Lat | Rt wrist plain film | pediatric patient (male, age 5) | cast present:

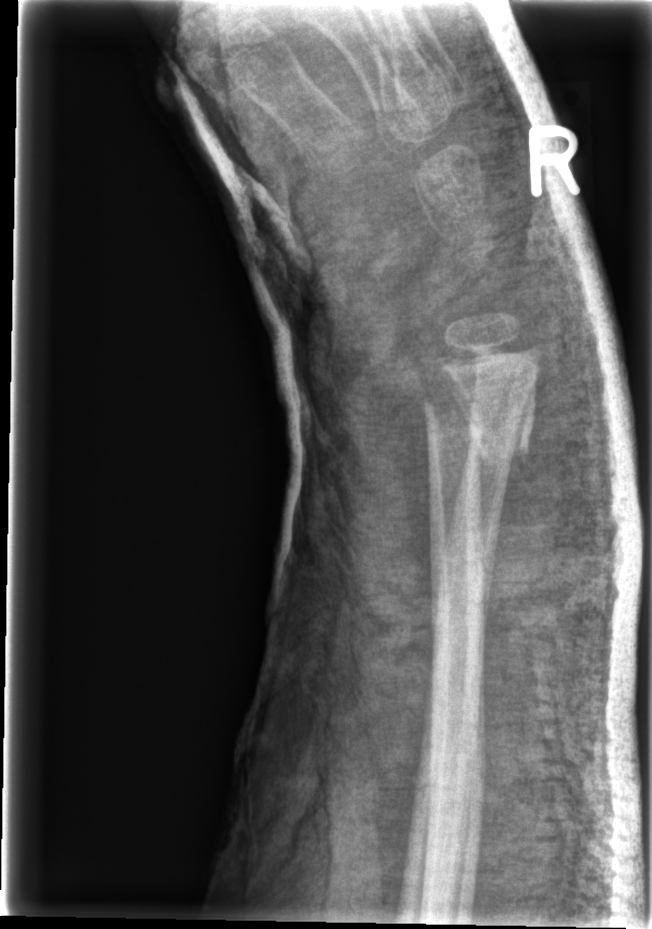 One fracture at [412, 390, 533, 476].
Fracture classified AO/OTA 23-M/3.1.